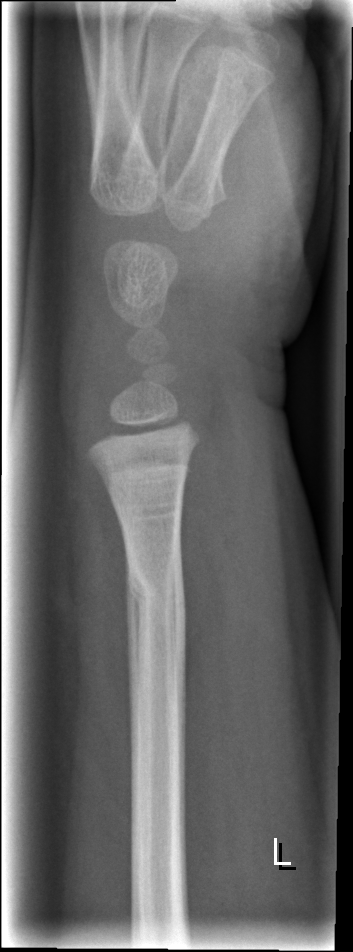

Lat view; wrist X-ray; pediatric patient (boy, age 4); initial study
Fracture: 1 @ (left=125, top=563, right=189, bottom=630)
AO code: 23-M/2.1